L wrist plain film | lat view | detector: Siemens

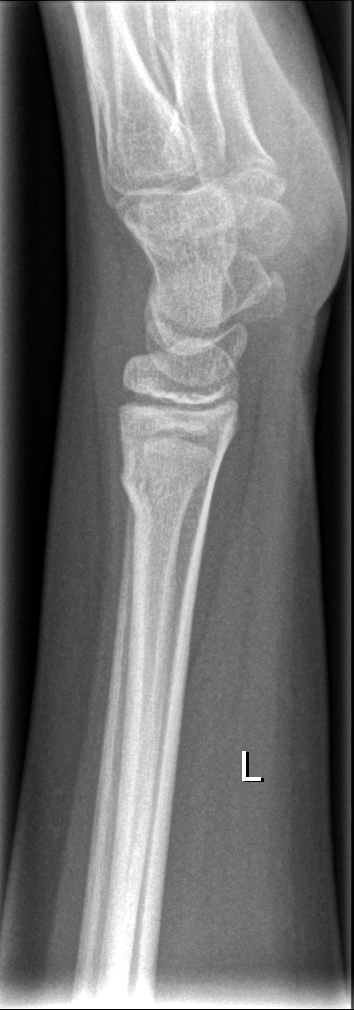 Fracture identified at <116,455>-<217,526>.